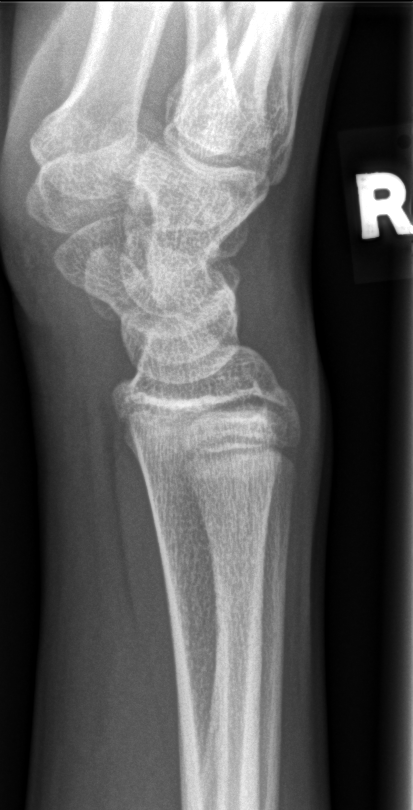
Lat view; R wrist XR —
No fracture labeled.